L wrist radiograph · posteroanterior · 3.8-year-old female · presentation radiograph.
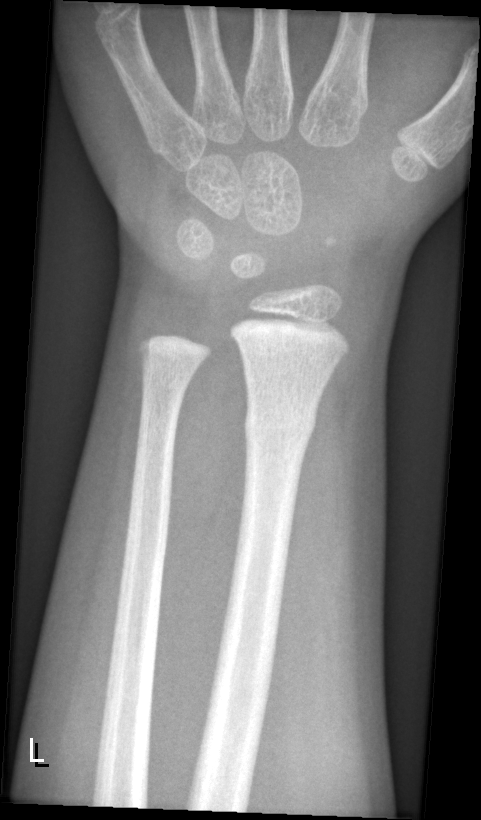
- Fx: 240,396,321,451.
- AO/OTA classification: 23r-M/2.1.